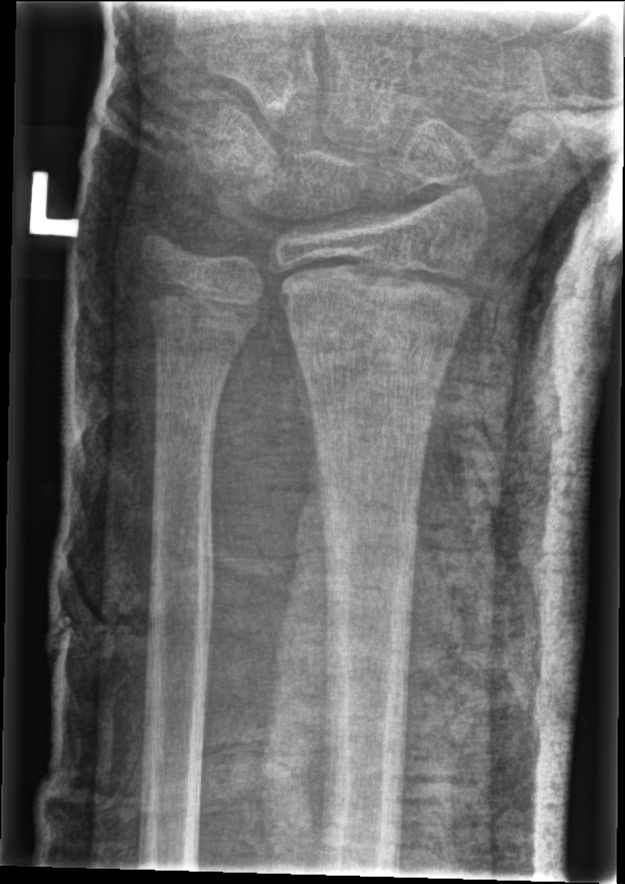
PA view; Lt wrist plain film; male, 12.2 yo; follow-up; imaged through cast
Findings: Fracture present, but no bounding box because it is not clearly seen in this view. AO code 23r-M/2.1.